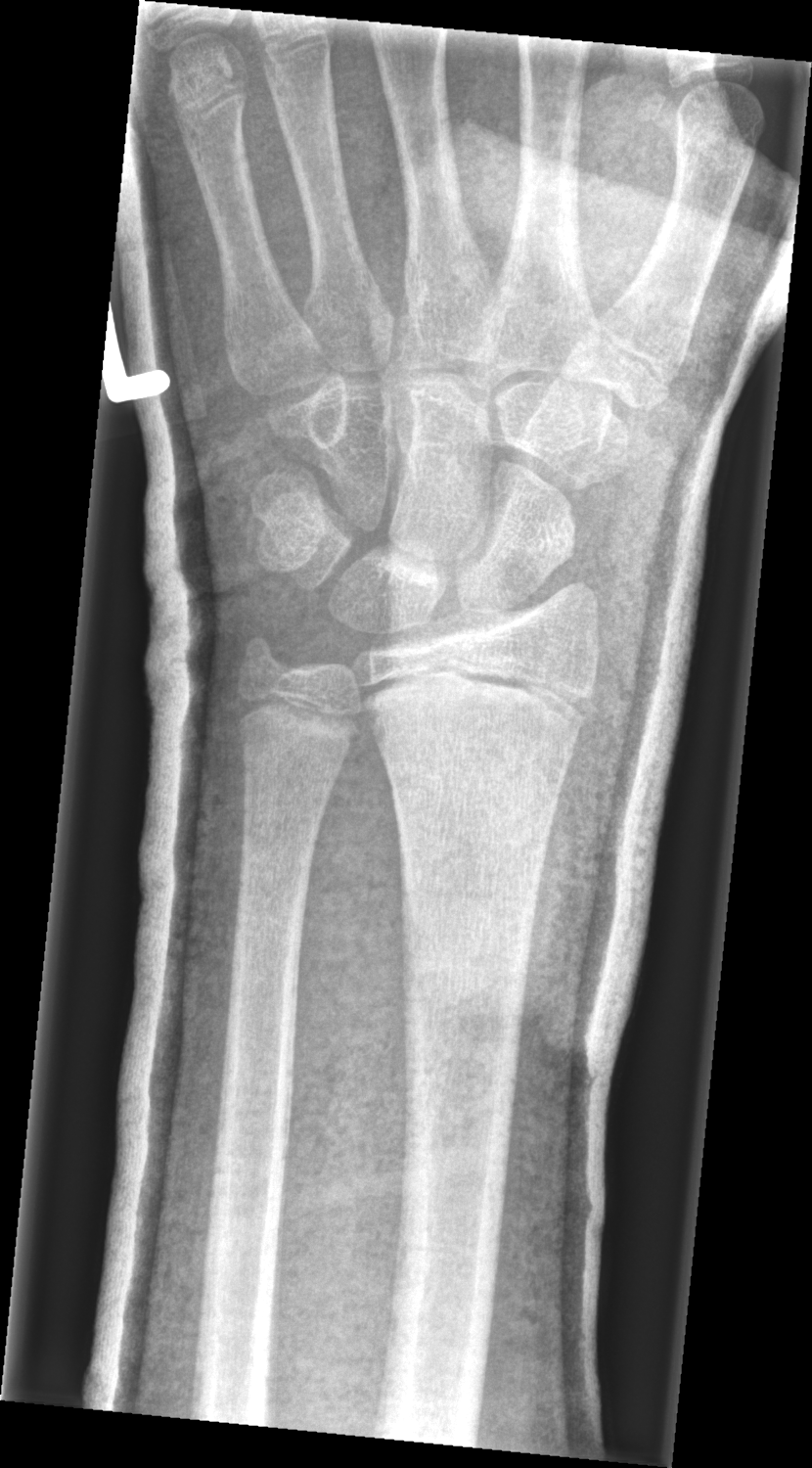

Lt wrist X-ray, frontal view, 14.1-year-old male, cast in situ, 812 by 1468 pixels:
(boxes as x1,y1,x2,y2 (top-left / bottom-right, pixel units))
AO classification: 23r-E/2.1
fracture: [359, 665, 600, 743]